Lateral view; R wrist X-ray; female, 17.2 yo 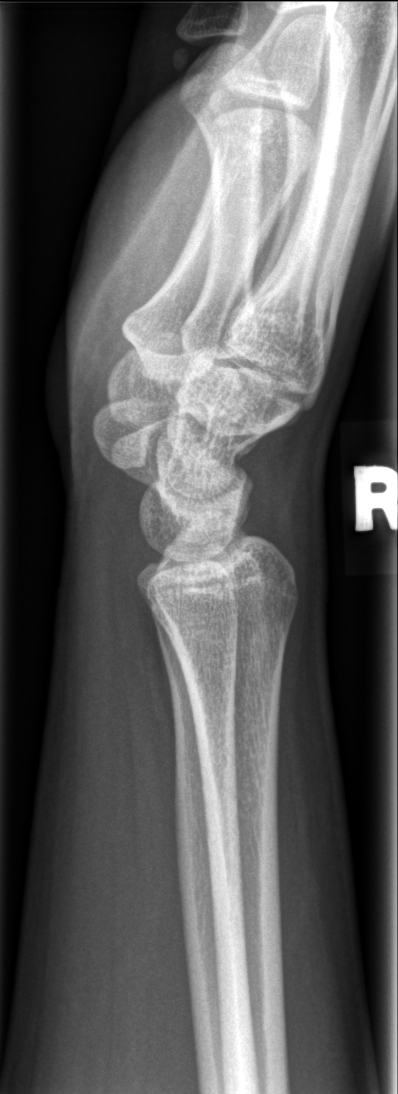 FINDINGS: No Fx annotated.